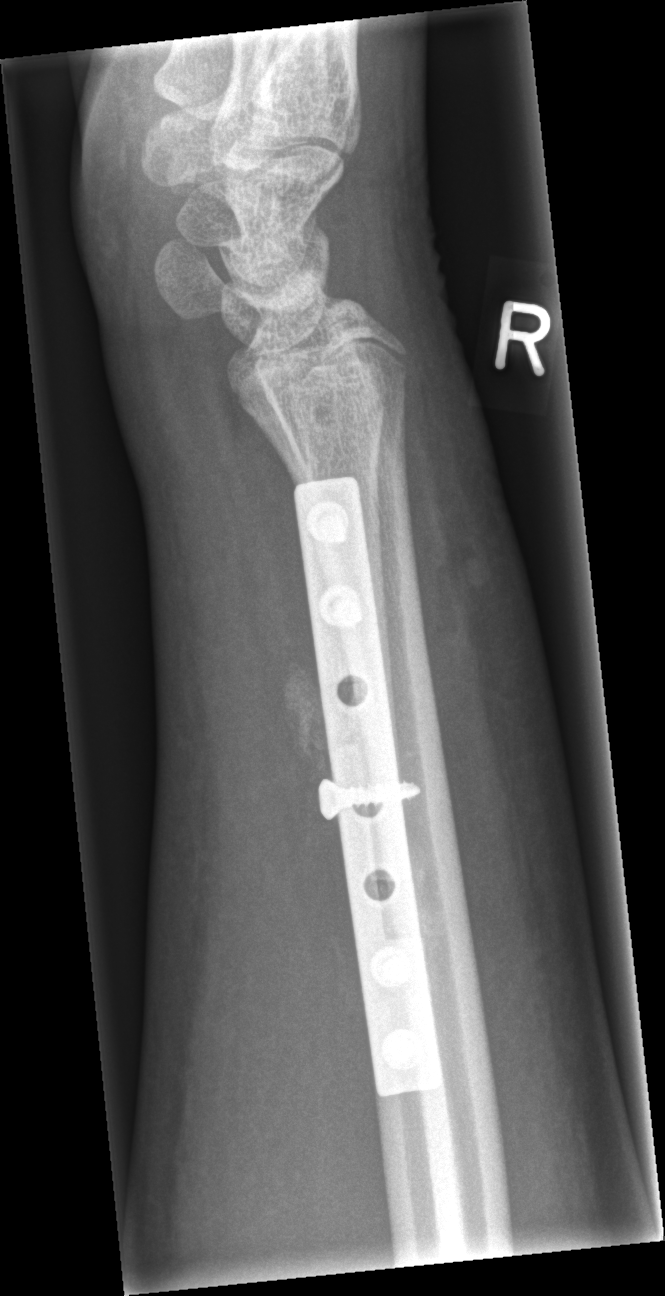 Right wrist X-ray; lateral projection; acquired on Siemens
Q: Any fracture seen?
A: Fx: none
Q: Any metal present?
A: Metal identified at [x1=296, y1=477, x2=437, y2=1099]